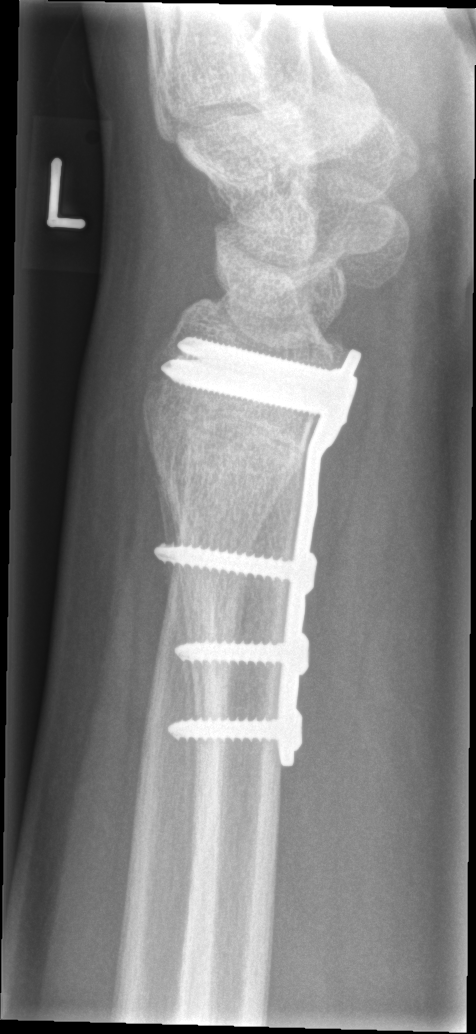

Left wrist pediatric wrist radiograph · lat view · age 15.2 y, male
Fx: 1 @ <142,352>-<317,513>
Metal: 1 @ <157,337>-<361,767>